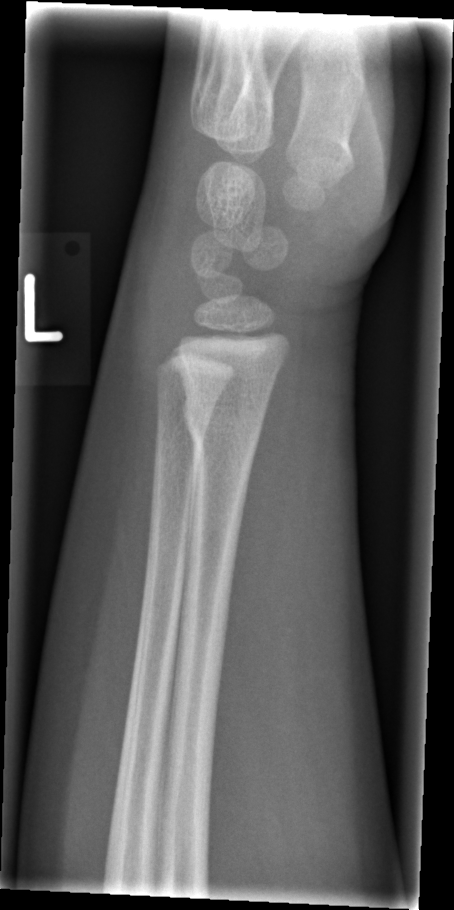

Lt wrist X-ray · lateral · image size 454x910 —
Findings: AO code 23r-M/2.1. Fx: 177,386,267,463.